L plain radiograph of the wrist; PA/AP projection; in cast. 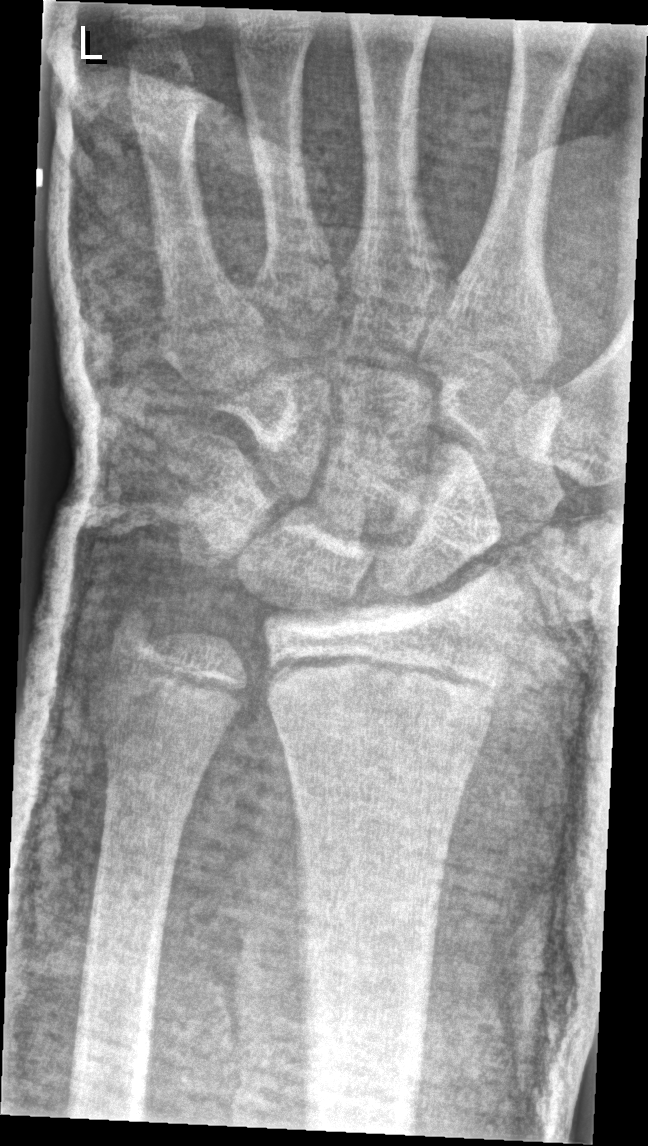 Q: AO code?
A: Fracture classified AO/OTA 23r-E/2.1; 23u-E/7
Q: Is there a fracture?
A: Fracture present, though not clearly seen in this view